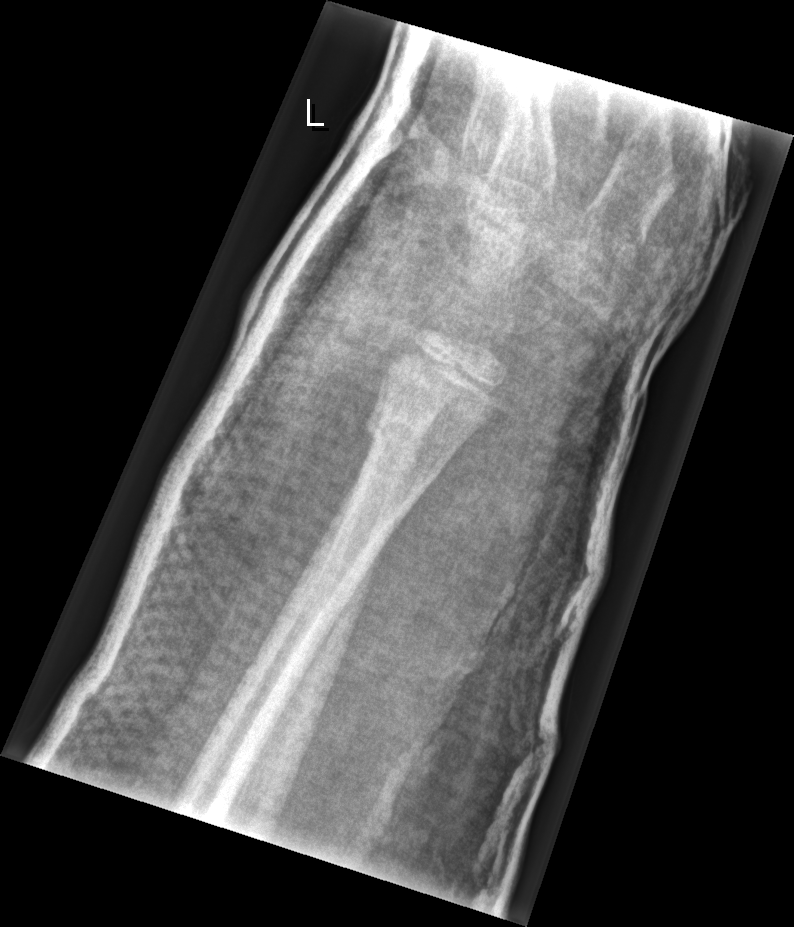
Lateral view, left wrist pediatric wrist radiograph, 6.9y F —
Findings: Fracture — 360,400,452,490. Fracture classified AO/OTA 23r-M/2.1.